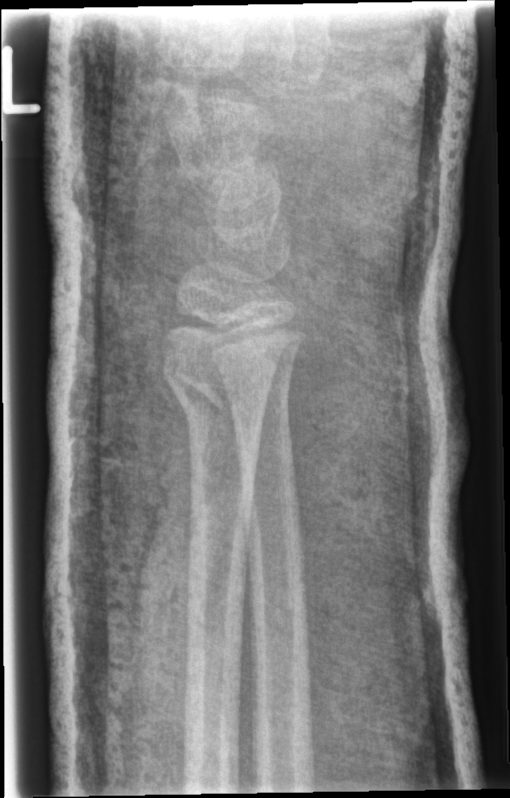

Lateral projection, left plain radiograph of the wrist, male, 11.7 yo, subsequent exam, cast present.
{
  "fracture": "[x1=166, y1=352, x2=265, y2=417]",
  "ao": "23r-M/3.1; 23u-M/2.1"
}